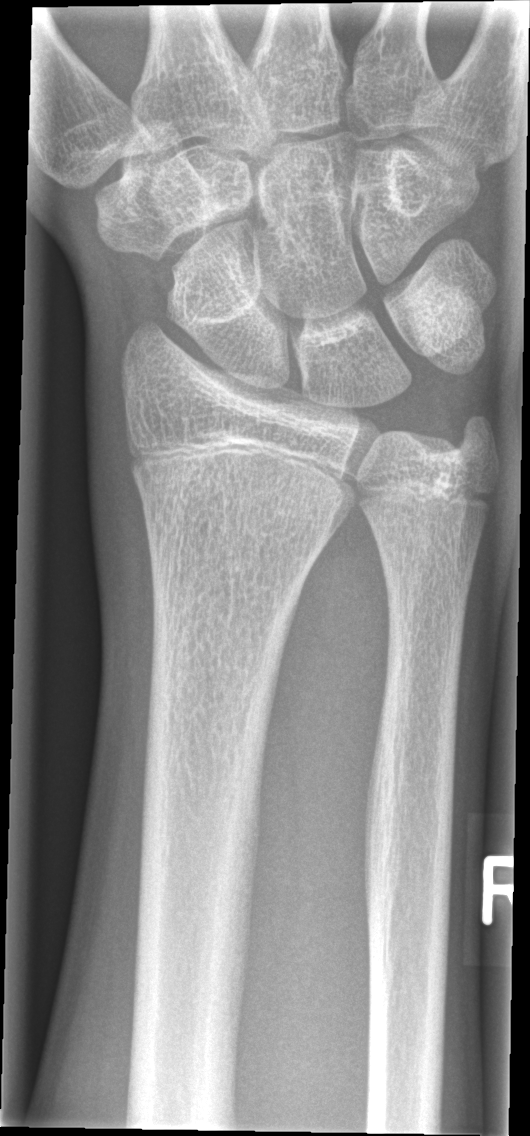 Right wrist X-ray, PA/AP projection, index exam
Fx: present but not clearly seen in this view
AO code: 23r-M/2.1